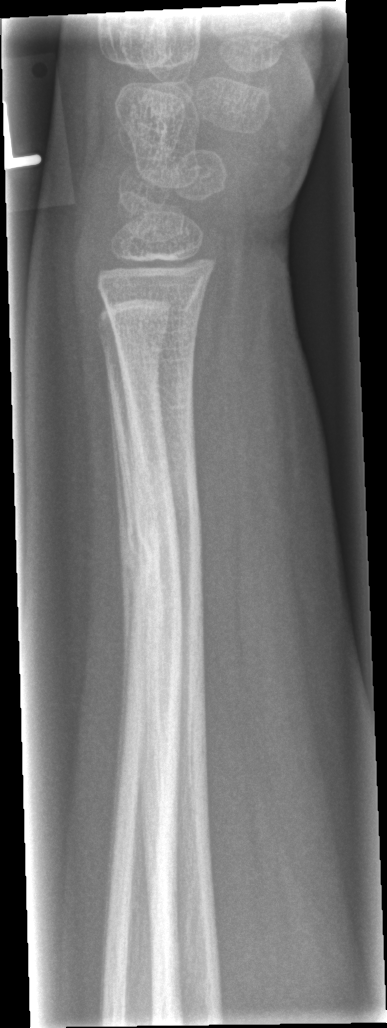
Lateral view, left wrist radiograph:
Fracture classified AO/OTA 23-M/2.1.
Osteopenia.
One bone fracture at [x1=109, y1=515, x2=175, y2=619].
One periosteal thickening at [x1=101, y1=370, x2=134, y2=991].